Lat projection · left wrist plain radiograph of the wrist · 53.9 mm image width. 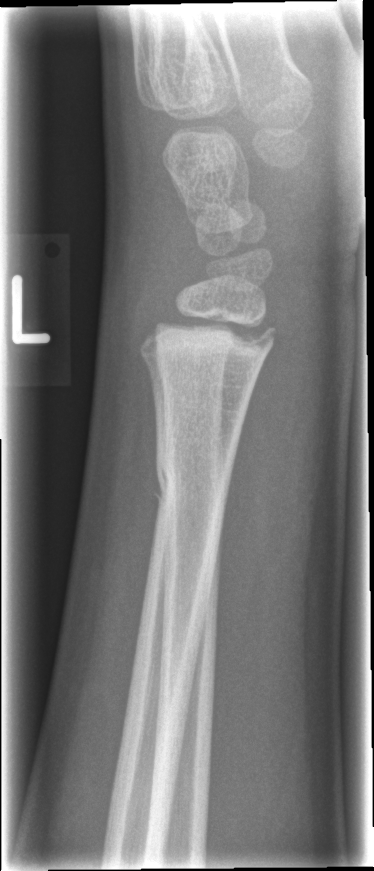 - Boxes as x1,y1,x2,y2 (top-left / bottom-right, pixel units).
- One bone fracture at <151,462>-<236,516>.
- AO/OTA classification: 23r-M/2.1.